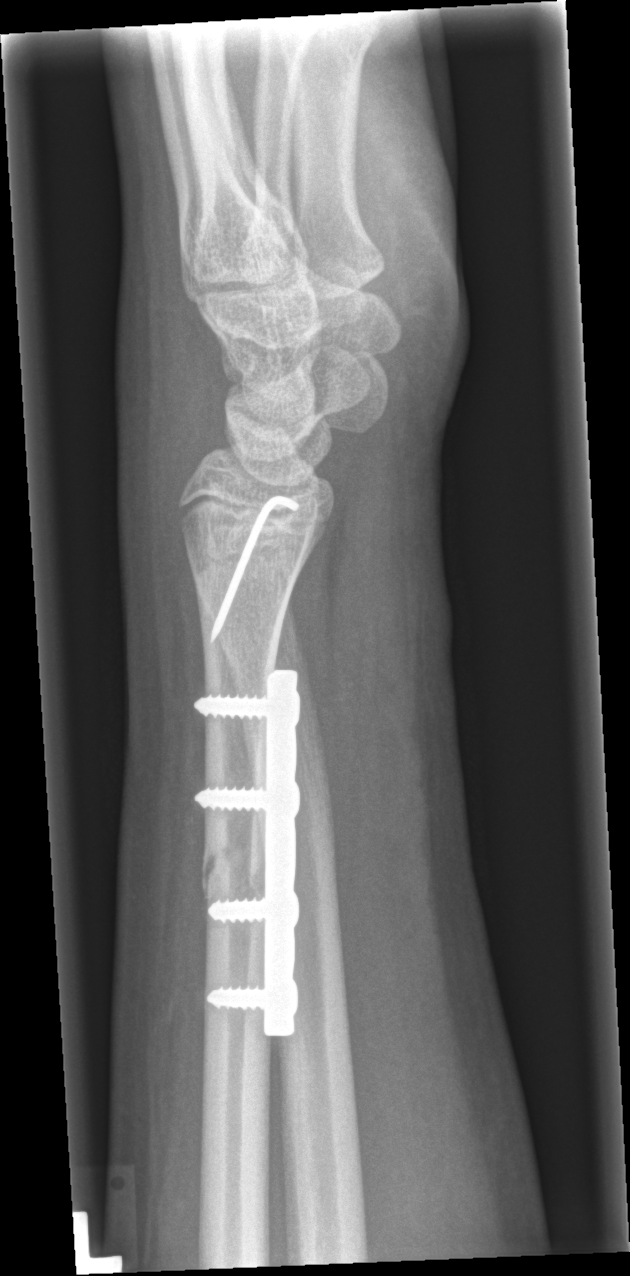

L pediatric wrist radiograph; lateral projection
Fracture = 193,836,260,897
Metallic hardware = 188,666,303,1042; 202,489,300,648